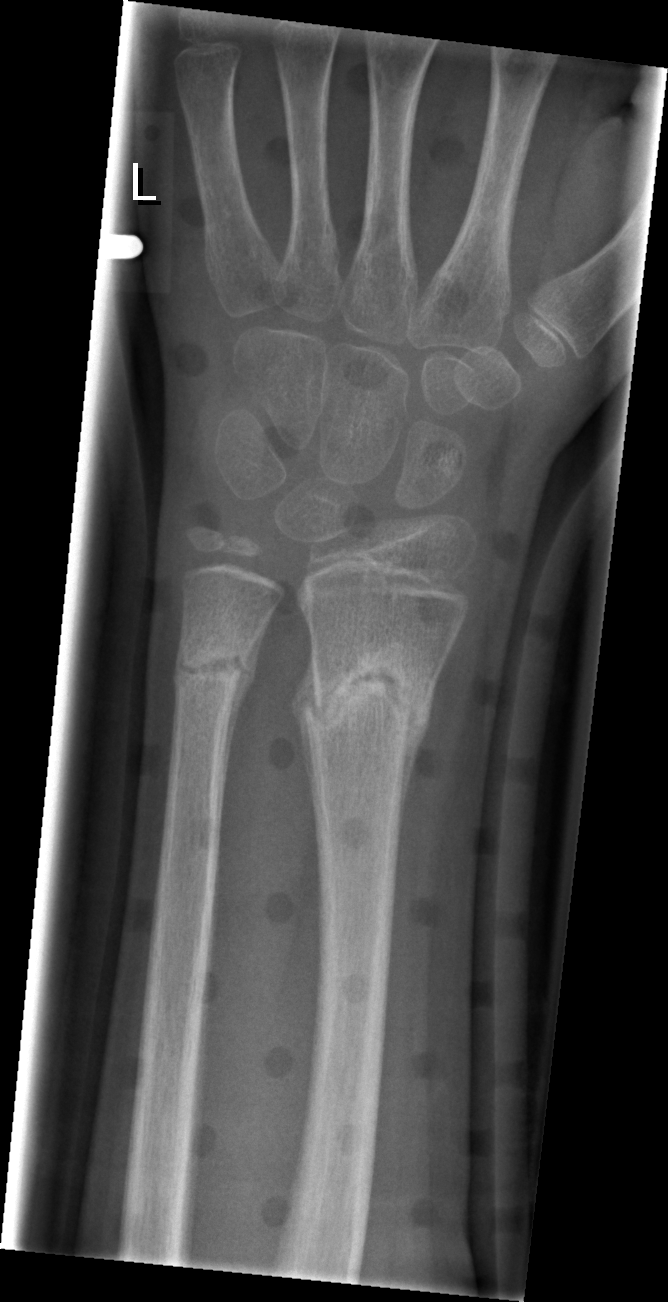
L wrist X-ray · PA view
FINDINGS: Two Fx at [x1=300, y1=646, x2=435, y2=765], [x1=171, y1=636, x2=256, y2=704]. Osteopenic. Periosteal reaction identified at [x1=224, y1=618, x2=268, y2=804], [x1=400, y1=663, x2=444, y2=836], [x1=289, y1=645, x2=324, y2=846].